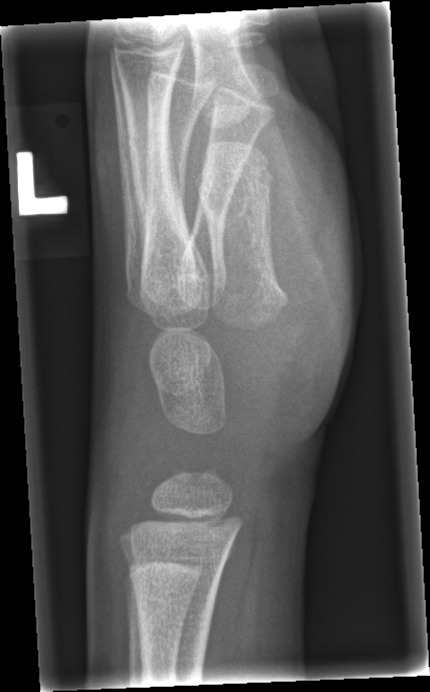 Lat; left wrist plain radiograph of the wrist —
fracture: none labeled